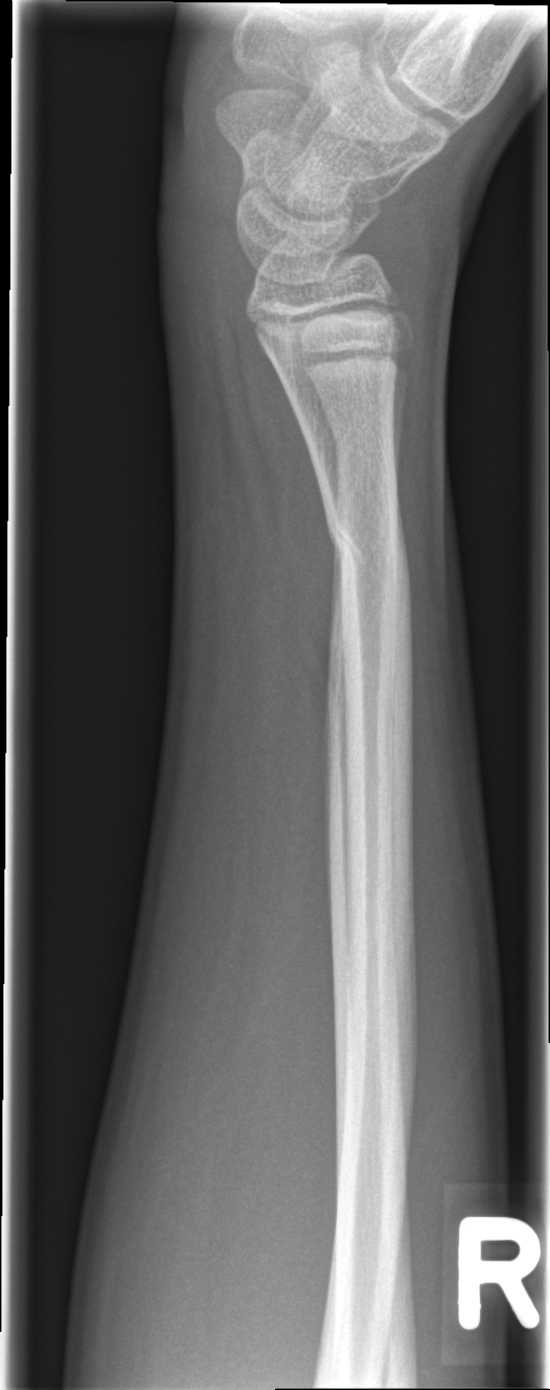 Right pediatric wrist radiograph, lat
FINDINGS — (bounding boxes in image-pixel xyxy) Fx identified at (left=323, top=504, right=413, bottom=600) (left=323, top=399, right=401, bottom=468). AO/OTA classification: 23-M/2.1.